Rt wrist radiograph, PA/AP view, 6.6y F:
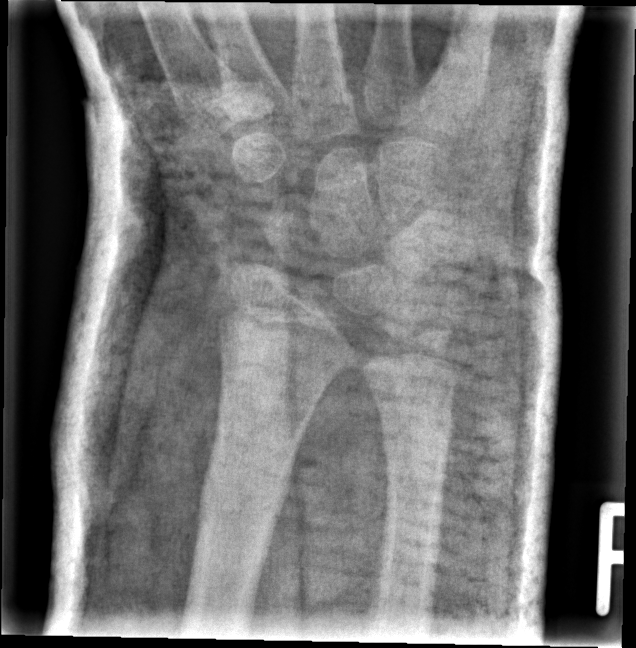
fracture: 2 @ 196 447 293 538 | 382 416 453 483